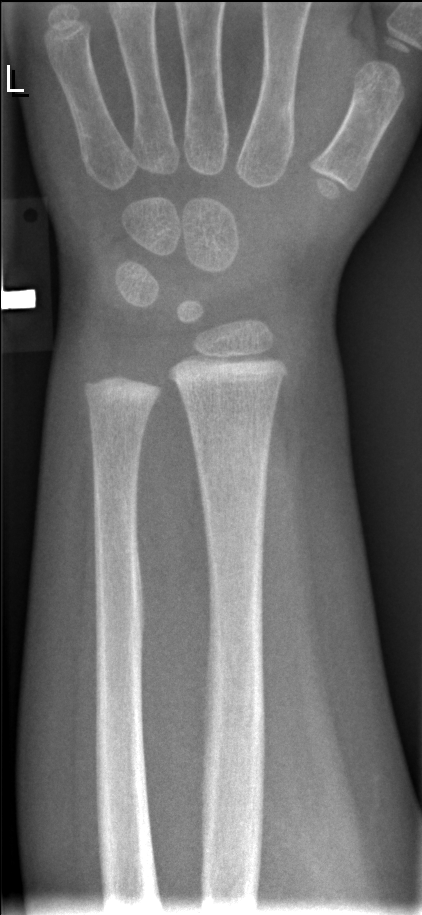
Left wrist plain radiograph of the wrist | posteroanterior view | index exam —
Fracture: none labeled